Lat view; L pediatric wrist radiograph; boy, 10.5 yo; presentation radiograph; 465 x 1150 px —
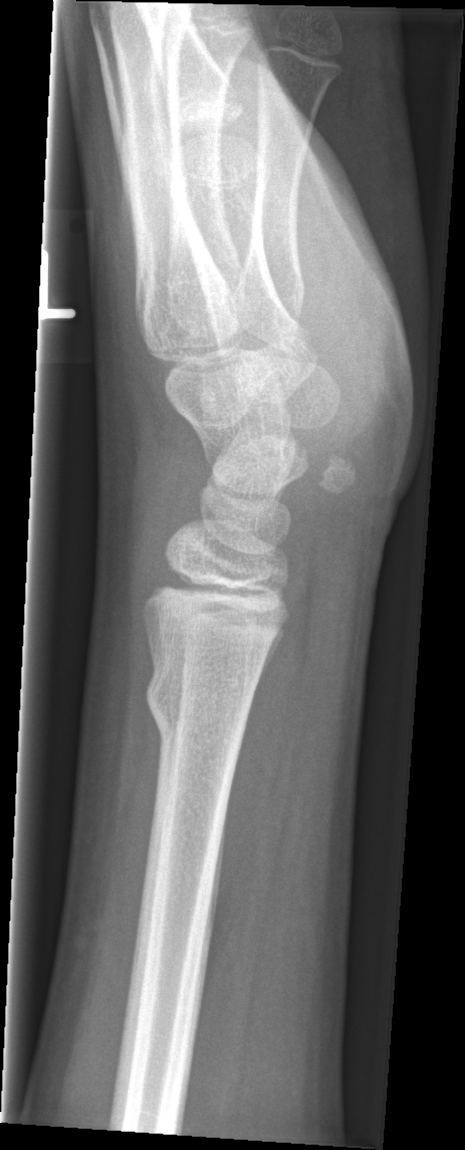

Q: Locate any fractures.
A: One fracture at bbox(142, 650, 259, 747)
Q: AO code?
A: AO code 23r-M/2.1